L wrist radiograph, AP view: 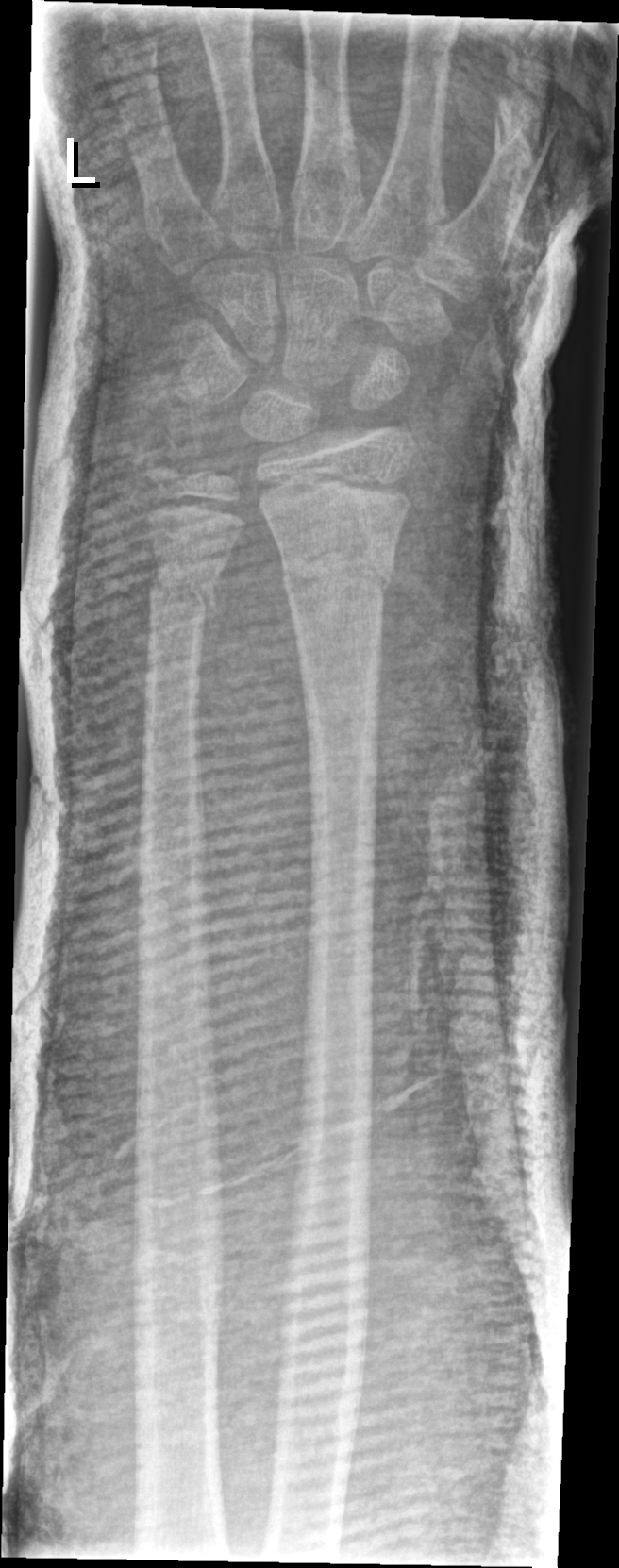
Findings: (coordinates are [x1, y1, x2, y2] in image pixels) Bone fractures — 280 540 394 607; 143 551 221 617.